Lt pediatric wrist radiograph; lat view; follow-up study; 500x912.
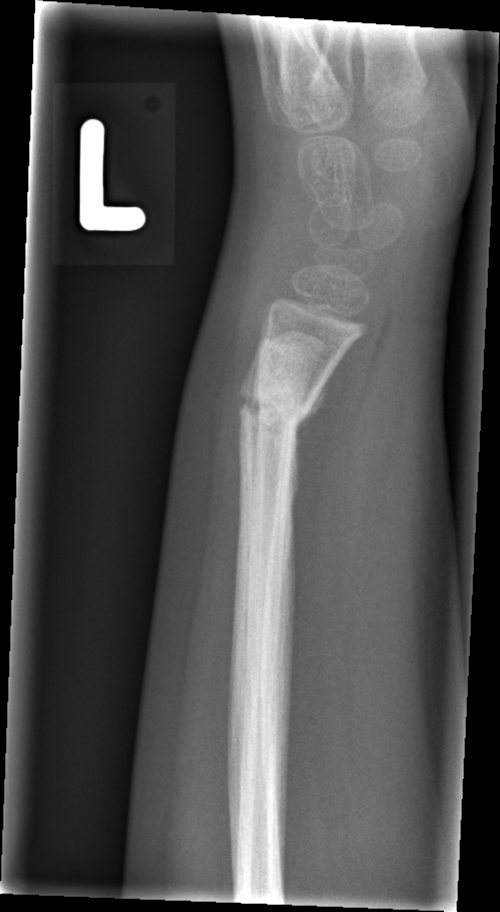

Fx — [235, 381, 312, 443].